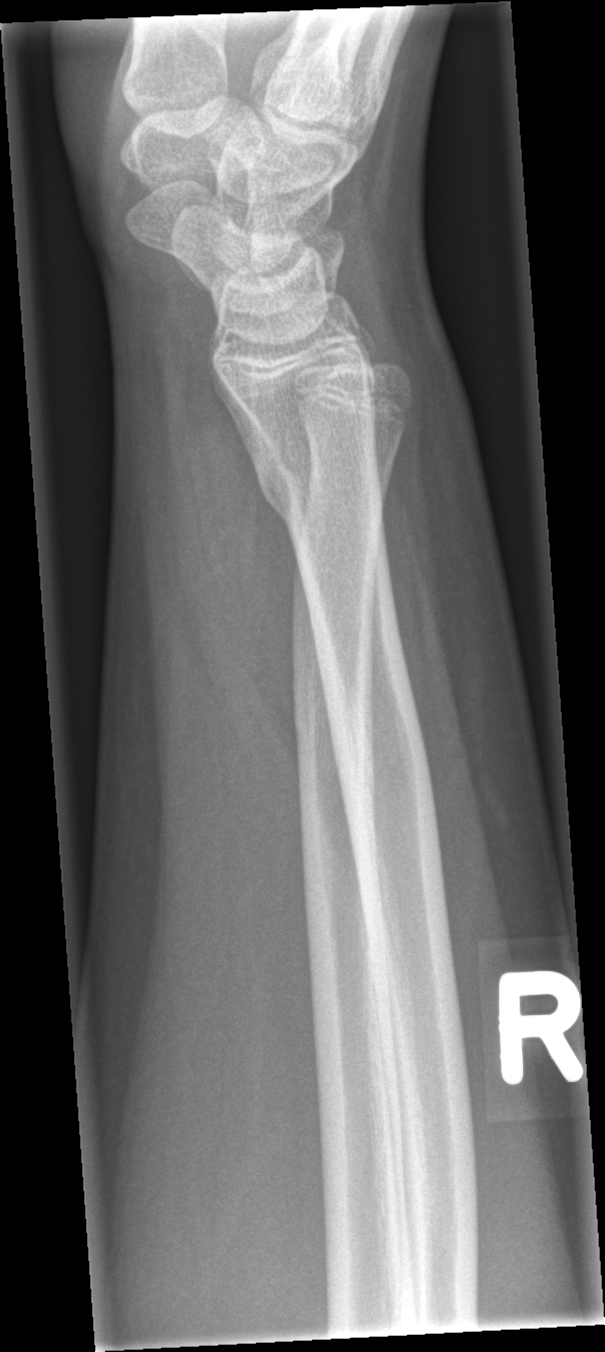
Rt plain radiograph of the wrist · lat projection · index exam · 605 x 1352 px:
{
  "_coords": "pixel coordinates, top-left origin, xyxy",
  "fracture": "<255,453>-<387,562>",
  "ao": "23r-M/2.1"
}